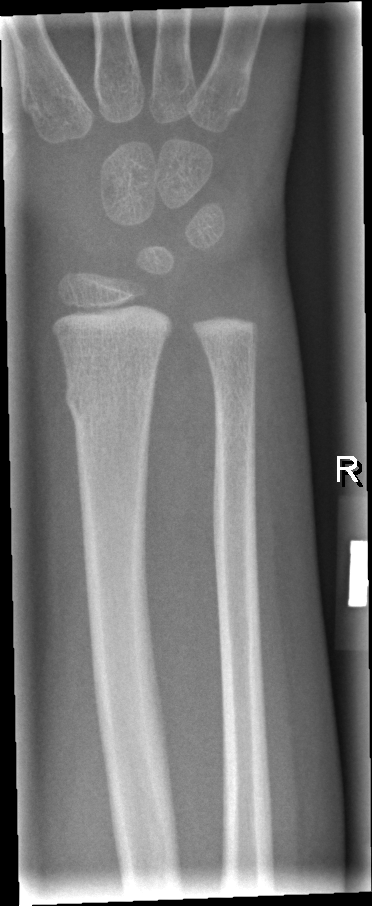

Right wrist radiograph | PA | 4.6-year-old female | index exam | acquired on Siemens —
Findings: Fracture identified at 62 370 156 435.